Lat view | R wrist XR | age 10.6 y, boy | subsequent exam | cast in situ
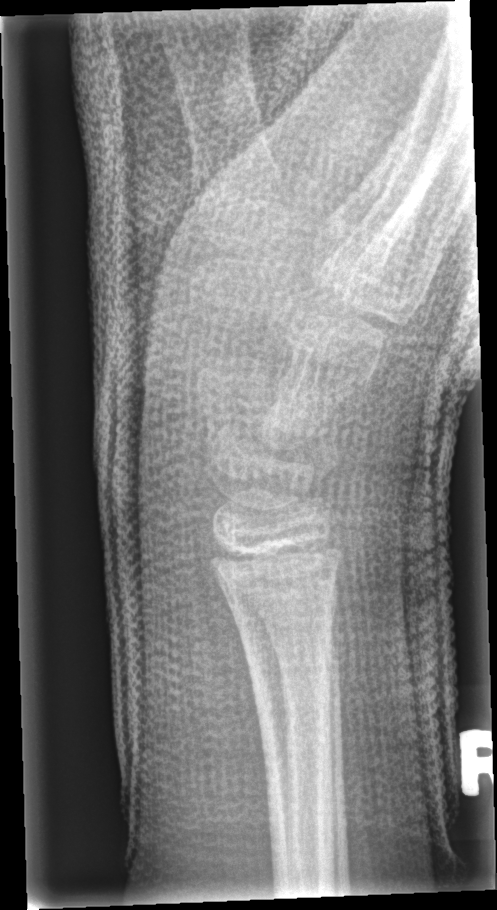

Fx: none labeled